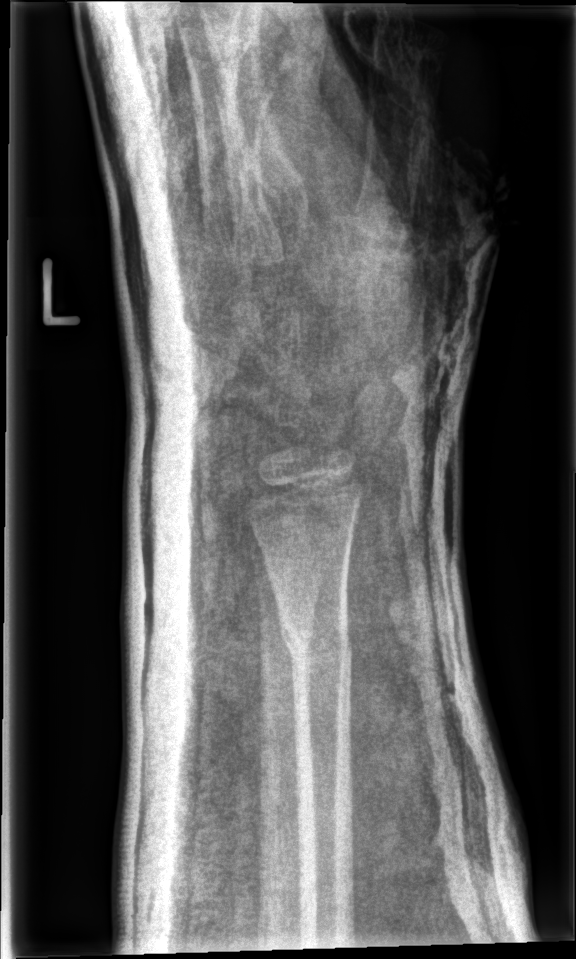 Lat, left wrist pediatric wrist radiograph, 8-year-old male, imaged through cast, 576x959
One bone fracture at bbox(275, 609, 355, 674).
AO code 23r-M/3.1; 23u-M/2.1.